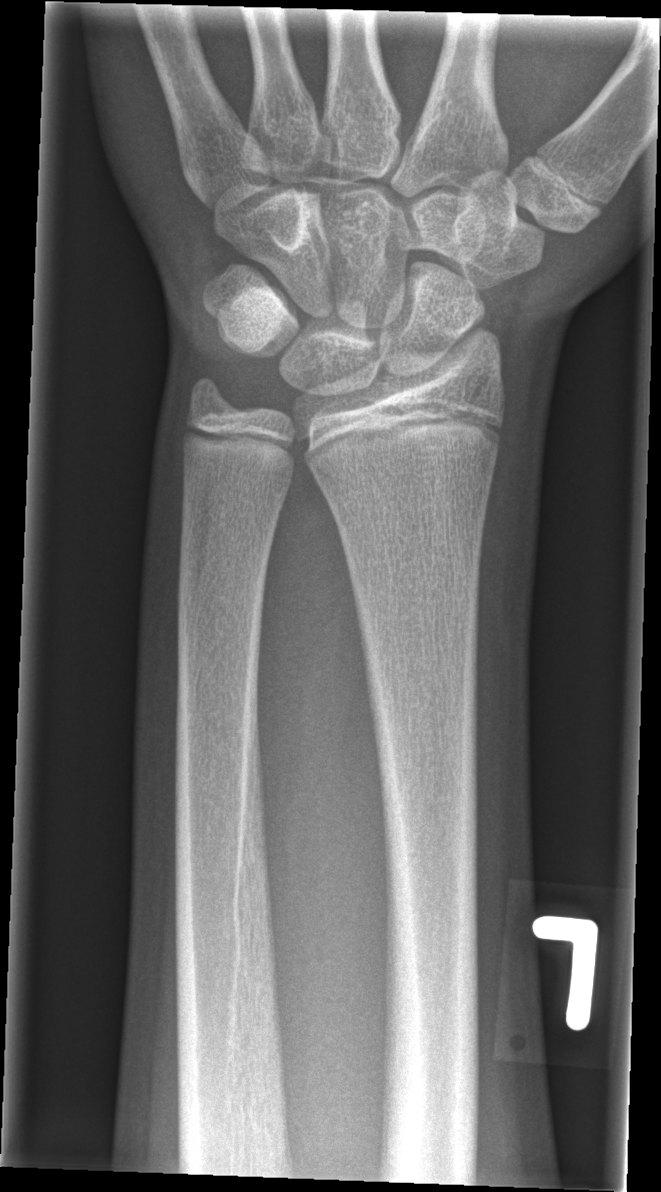 PA; L wrist plain film; initial study.
- Fx: none.